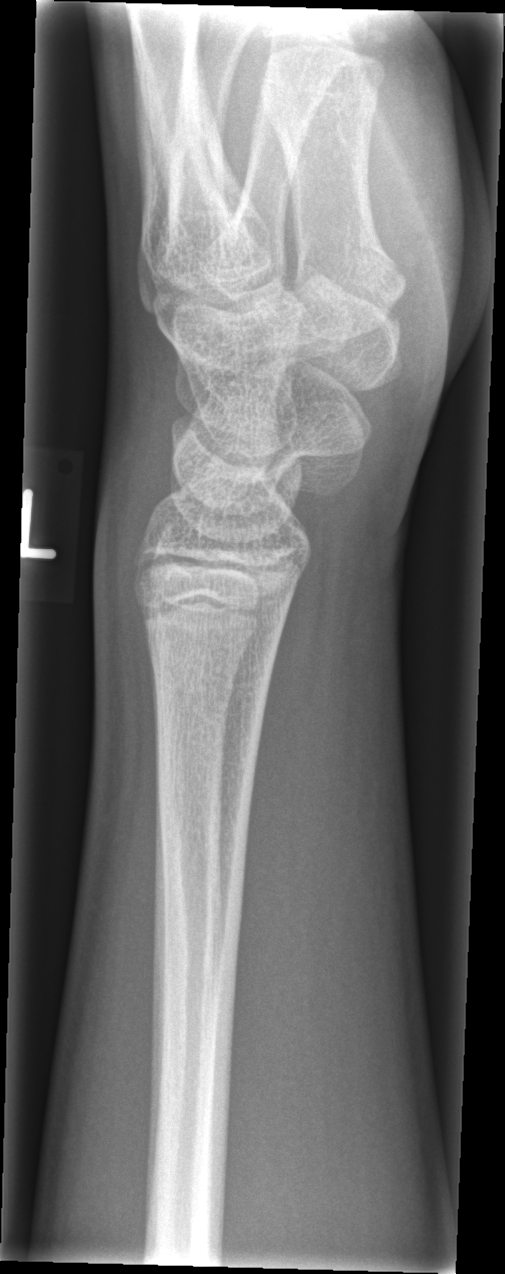 Lat projection | left wrist X-ray | age 14.2 y, boy | findings marked uncertain by the reading radiologist.
Q: Any fracture seen?
A: No fracture labeled